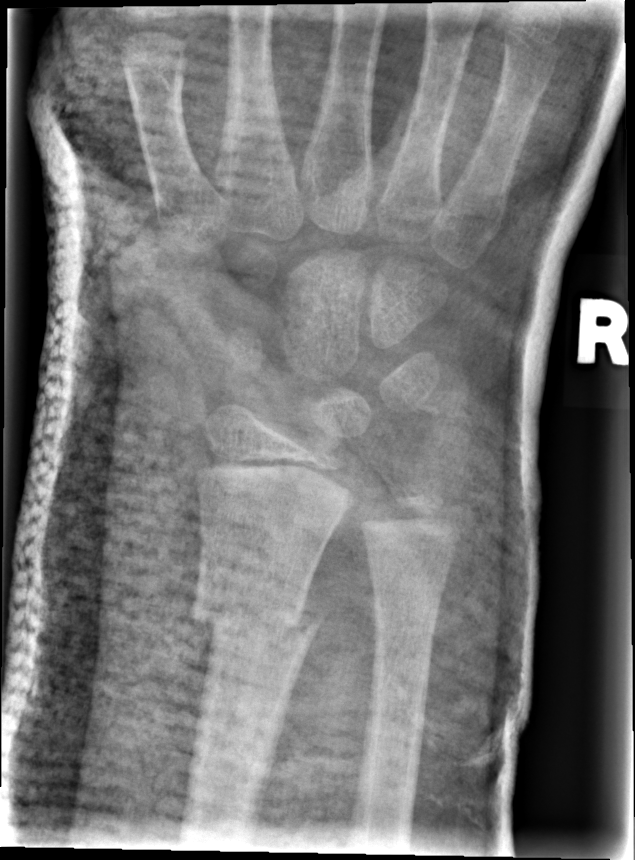 Rt pediatric wrist radiograph, frontal view, age 6.9 y, boy.
Fx: 1 @ (left=183, top=593, right=328, bottom=649)
AO classification: 23r-M/3.1; 23u-M/2.1